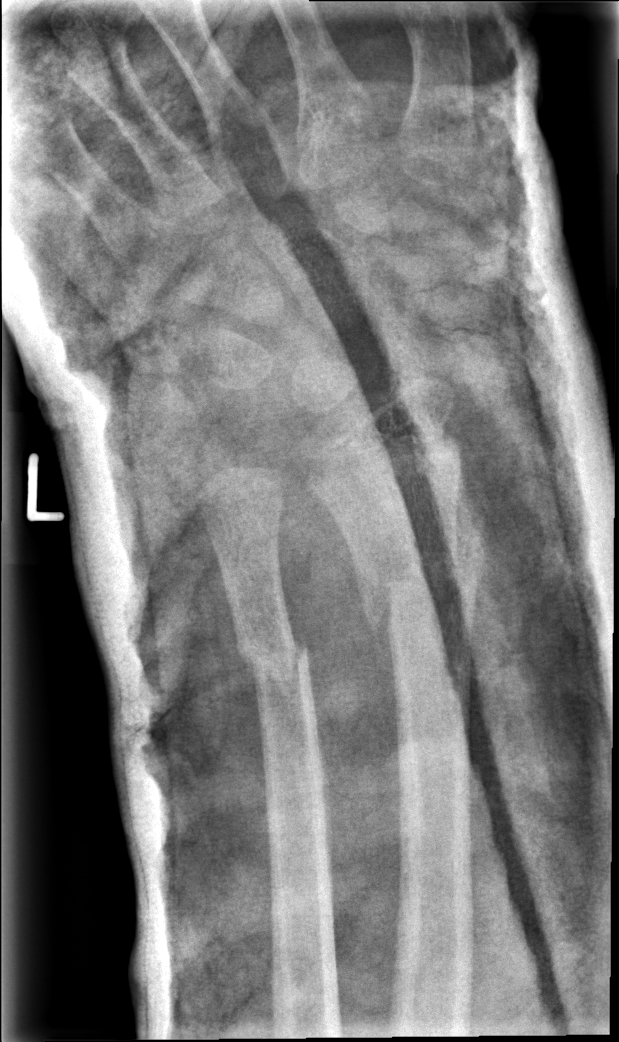
Frontal; Lt wrist XR; pediatric patient (boy, age 8); follow-up; in cast.
ao: 23-M/3.1
fracture: 2 @ (left=351, top=508, right=489, bottom=644) (left=231, top=628, right=318, bottom=696)